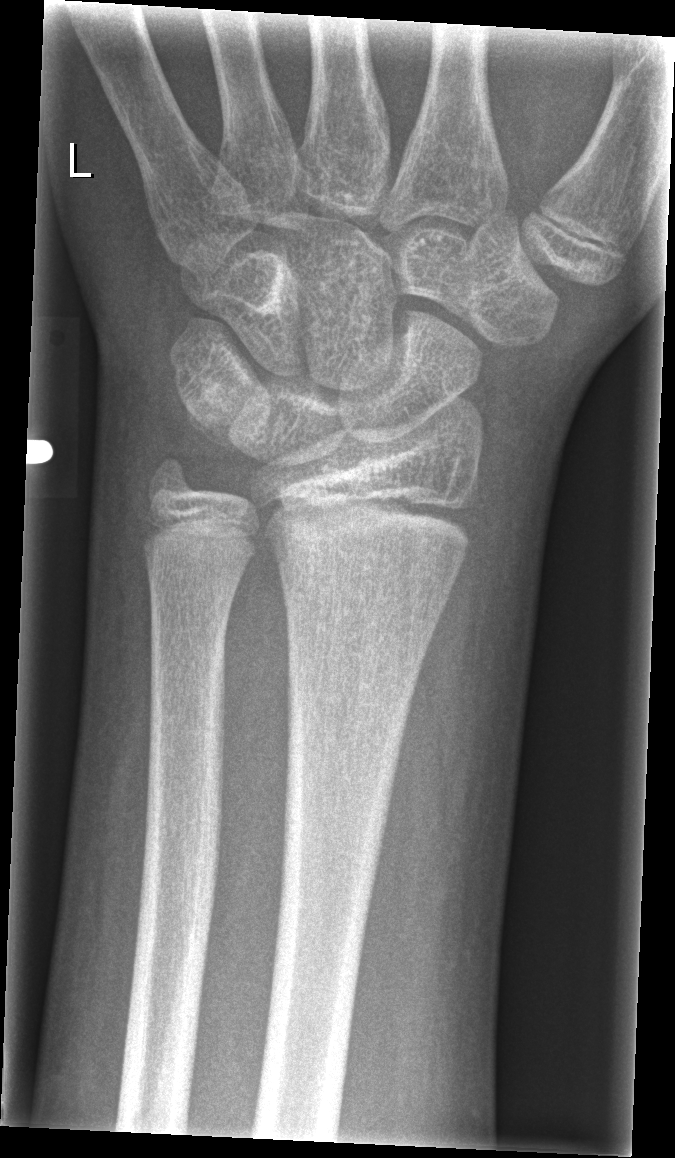
PA | left wrist plain radiograph of the wrist | age 13.1 y, male | acquired on Siemens —
• No fracture bounding box.